Lat | right wrist plain film | pediatric patient (female, age 6.5) | image size 596x1158 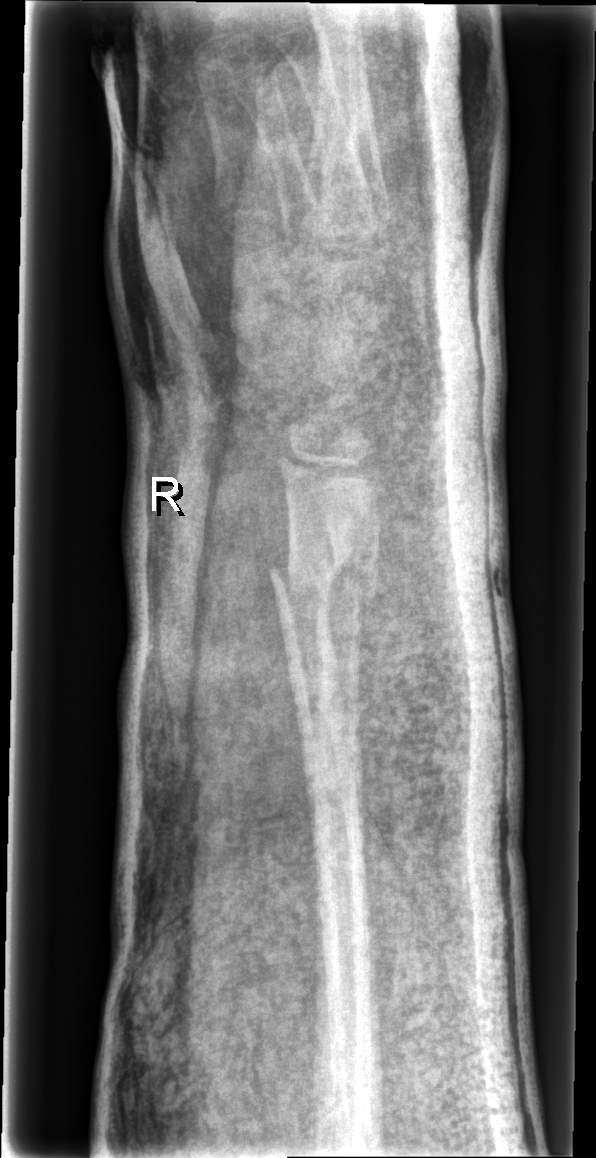 (coordinates are [x1, y1, x2, y2] in image pixels)
fracture: [x1=263, y1=544, x2=382, y2=619]
AO code: 23-M/3.1